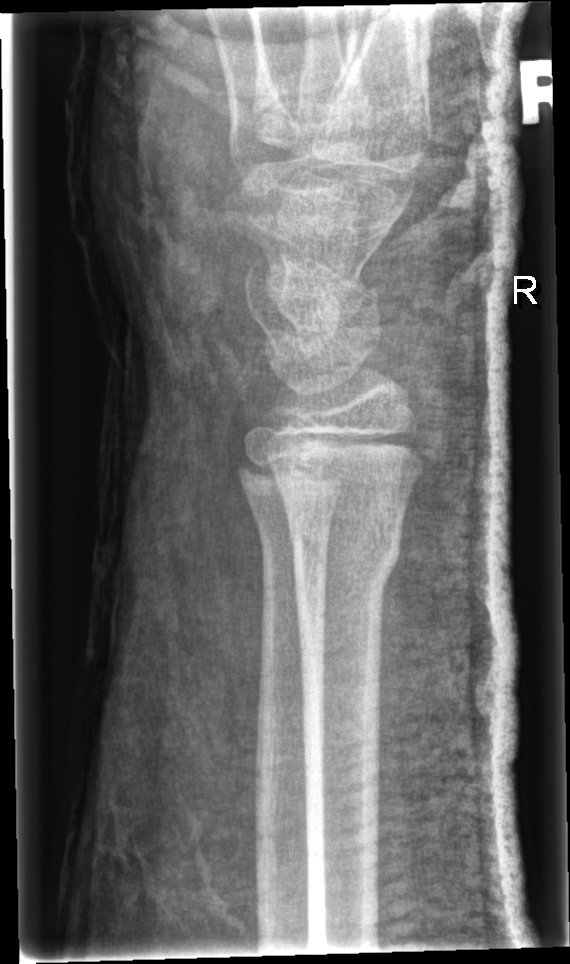
Lateral projection · Rt plain radiograph of the wrist · follow-up · cast in situ
AO/OTA classification: 23r-M/3.1.
Bone fracture — bbox(284, 510, 406, 589).